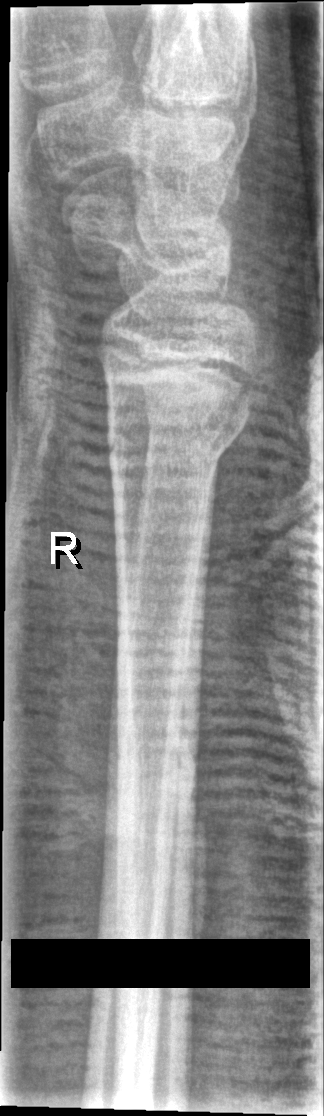

Rt plain radiograph of the wrist; lat view:
• Bone fracture identified at bbox(98, 393, 254, 480).